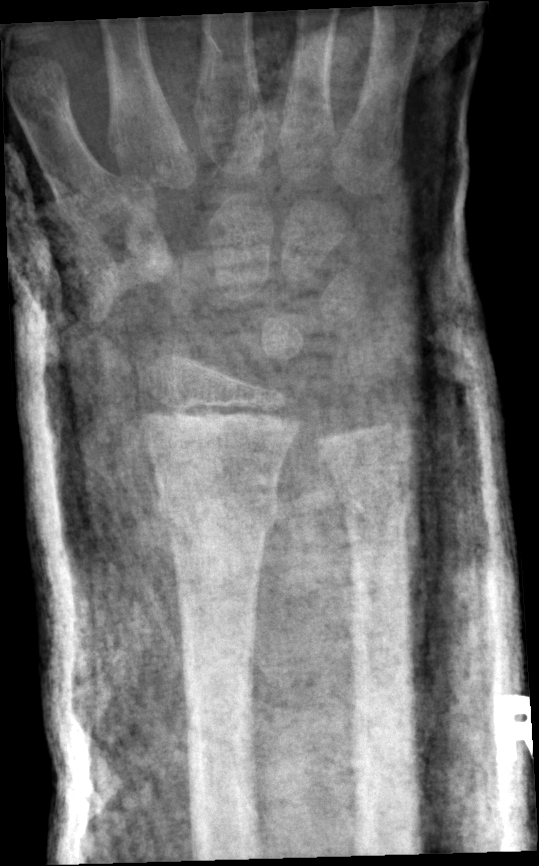 Frontal; right wrist radiograph; follow-up; imaged through cast:
(pixel coordinates, top-left origin, xyxy)
AO classification: 23-M/3.1
Fx: <154,483>-<283,545> <332,478>-<421,535>